AP projection, left wrist radiograph
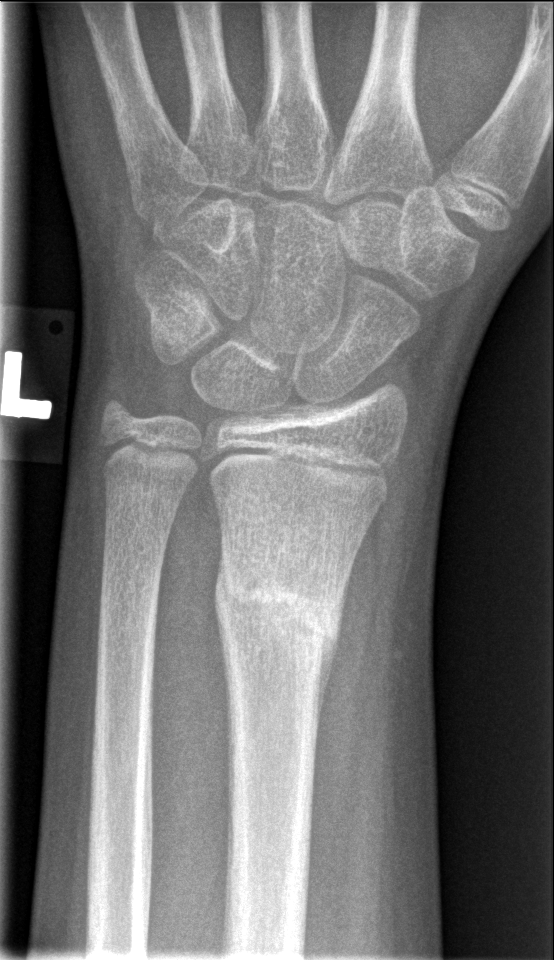
Bone fracture: [210, 550, 348, 687]. One periosteal thickening at [316, 583, 346, 752]. AO code 23r-M/3.1. Decreased bone density (osteopenia).